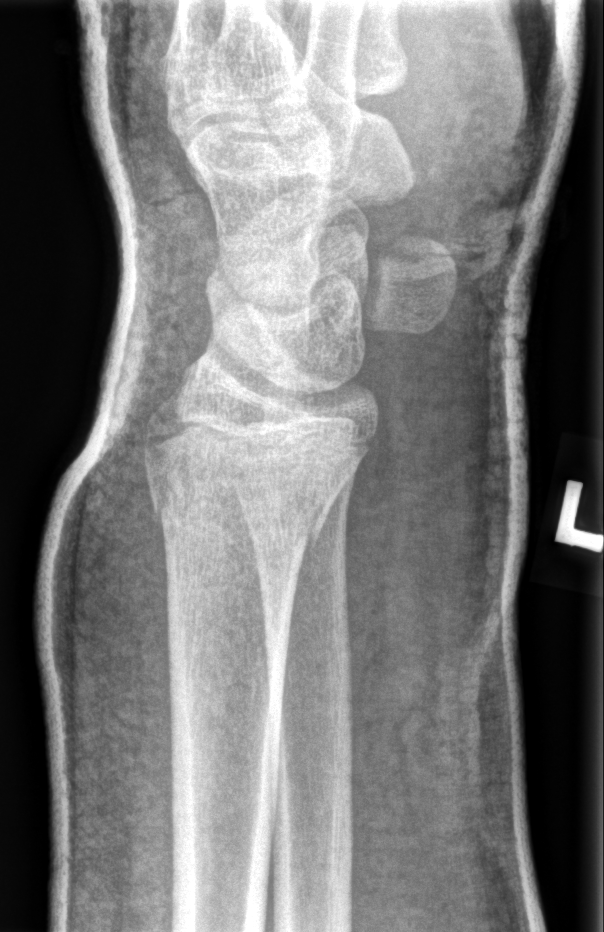

Lat, Lt wrist radiograph, imaged through cast, Siemens, 604x932:
Fx: (left=140, top=450, right=352, bottom=575)
AO/OTA: 23r-M/3.1; 23u-E/7